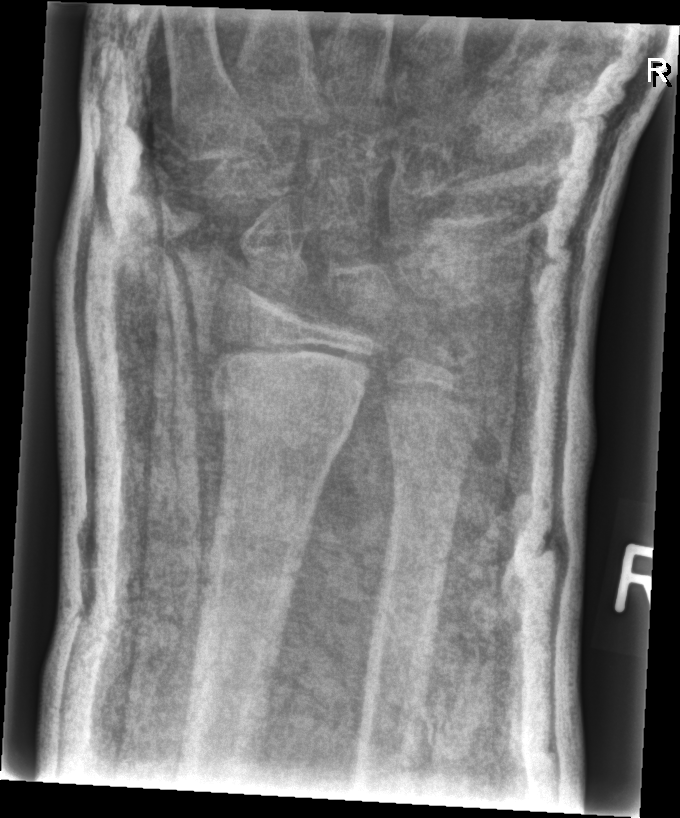
PA | Rt wrist radiograph | cast in situ | image 97.9 mm wide | image size 680x818.
• Fracture identified at 204,367,356,454.
• AO/OTA classification: 23r-M/3.1; 23u-E/7.